Posteroanterior view · Lt wrist X-ray · 13.6-year-old boy · acquired on Siemens

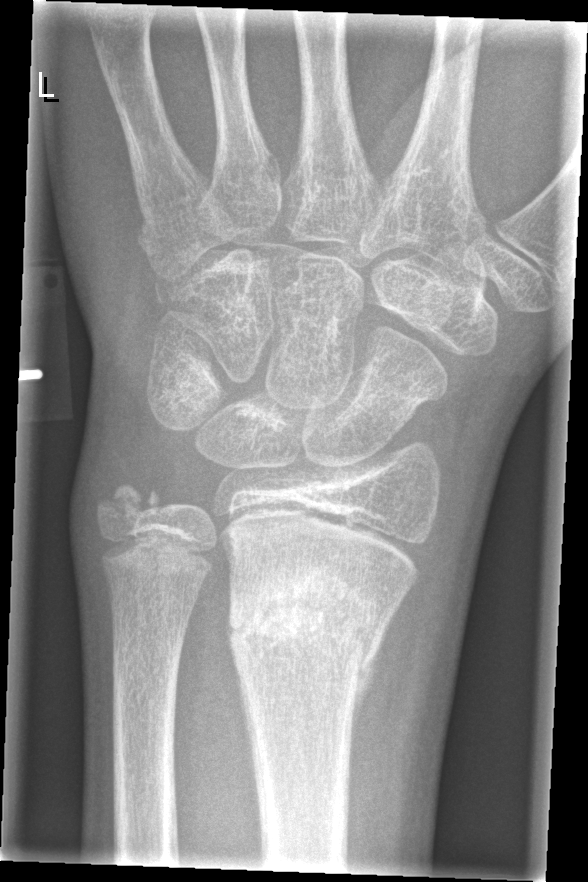

Boxes as x1,y1,x2,y2 (top-left / bottom-right, pixel units). Reduced bone mineral density. Fracture classified AO/OTA 23r-M/3.1; 23u-E/7. Two Fx at bbox(224, 563, 387, 700), bbox(94, 459, 169, 535).